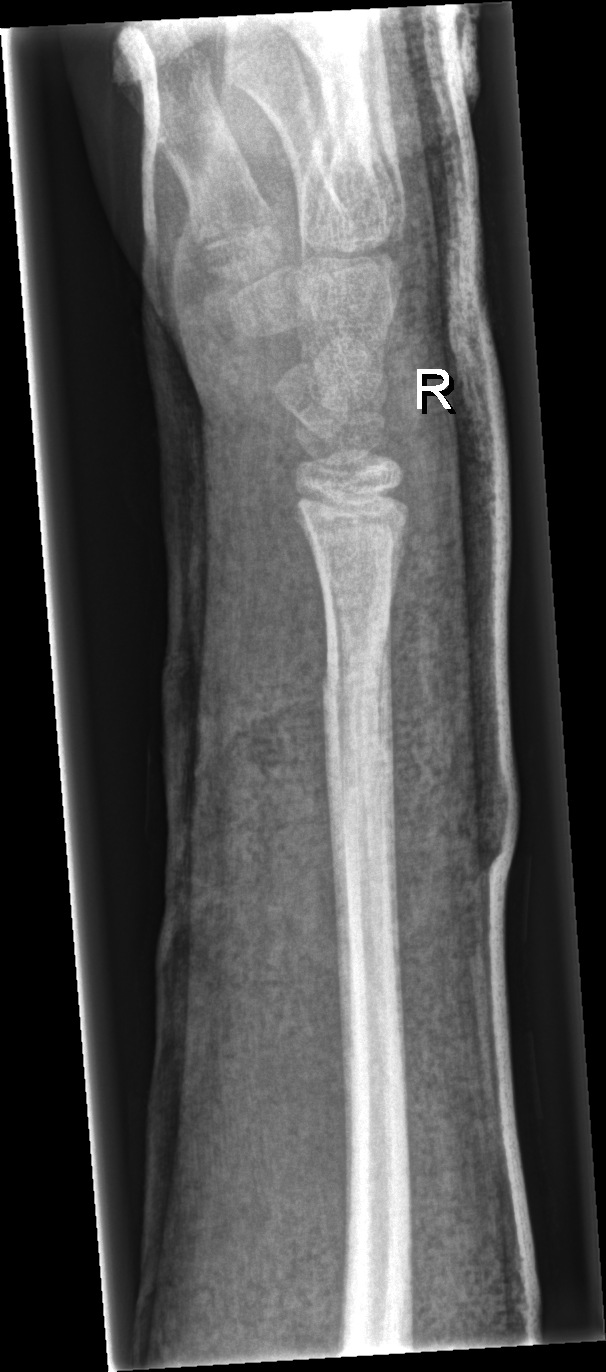
Lateral view; right pediatric wrist radiograph; cast present; image size 606x1372.
FINDINGS — Fx — 317 662 394 718. Fracture classified AO/OTA 23-M/3.1; 23u-E/7.